AP projection · Rt wrist X-ray: 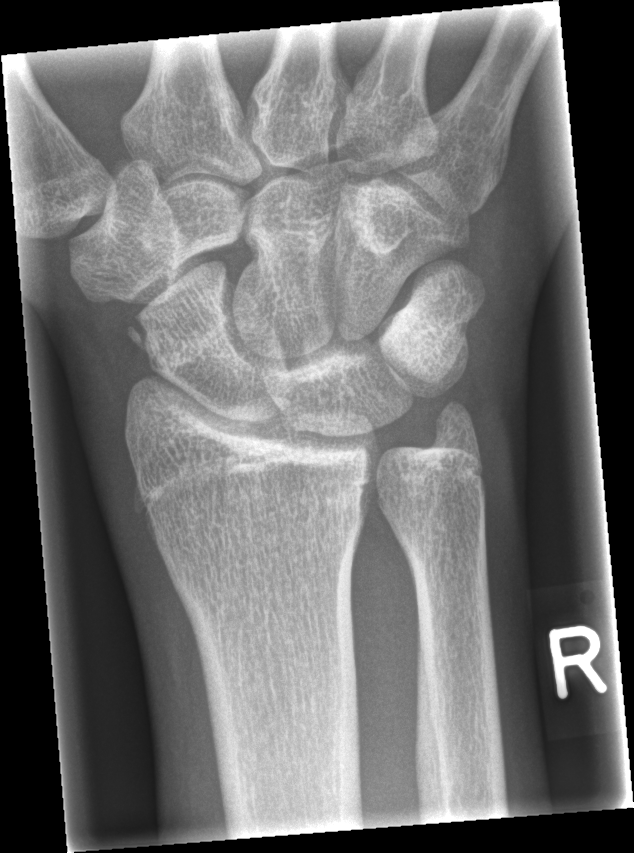 Osseous anomaly — 114 288 172 378.
Fracture: none labeled.